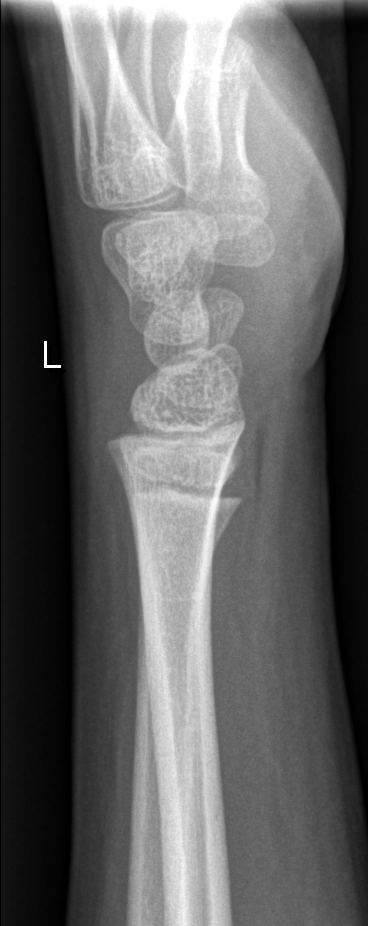 Lt wrist XR, lateral —
Q: Any fracture seen?
A: Fracture: none labeled